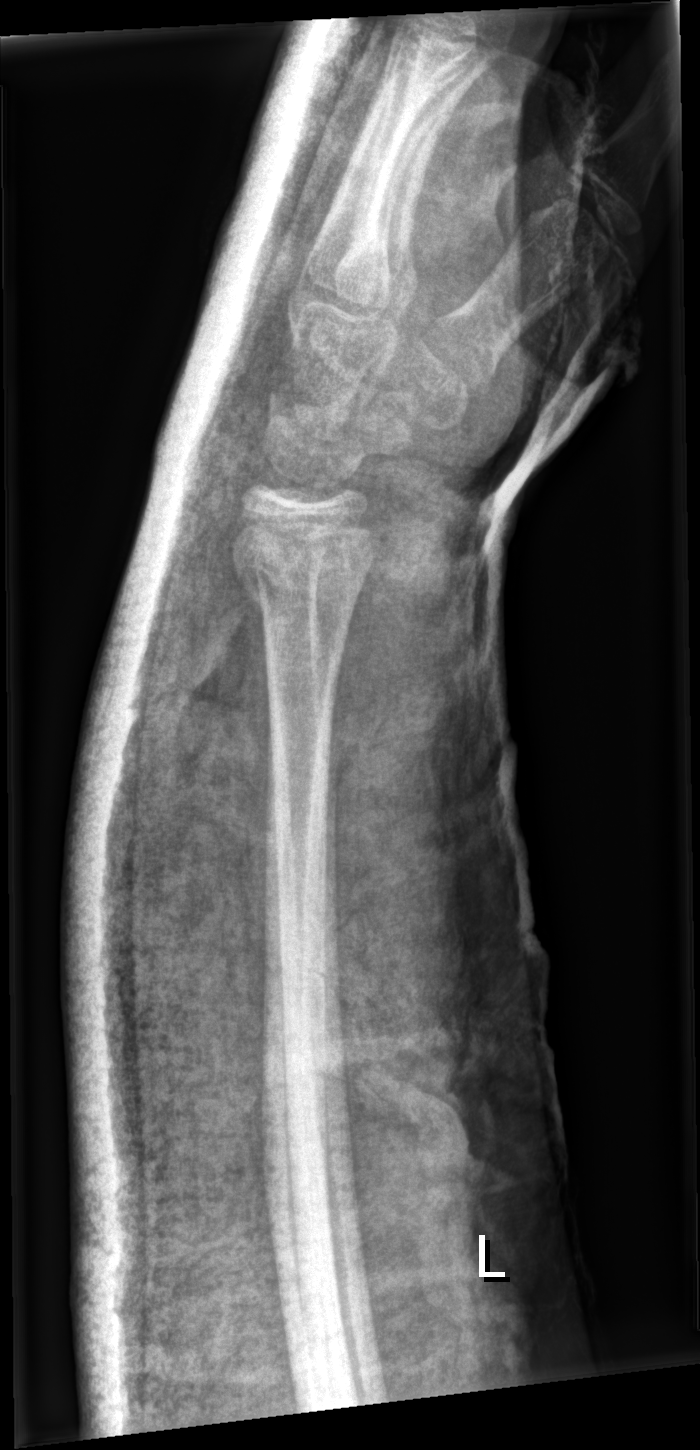

Lateral; left wrist XR; detector: Siemens:
{"fracture": "1 @ bbox(229, 505, 381, 611)", "ao": "23r-E/2.1"}